Lat projection; left wrist plain radiograph of the wrist; male, 13.6 yo; detector: Siemens
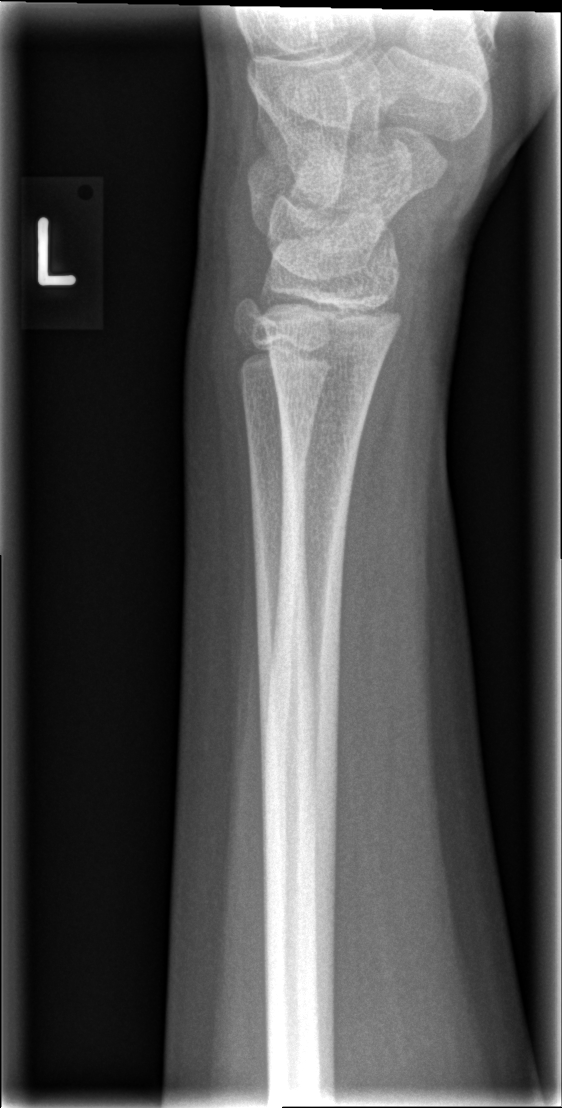 • No fracture annotation.